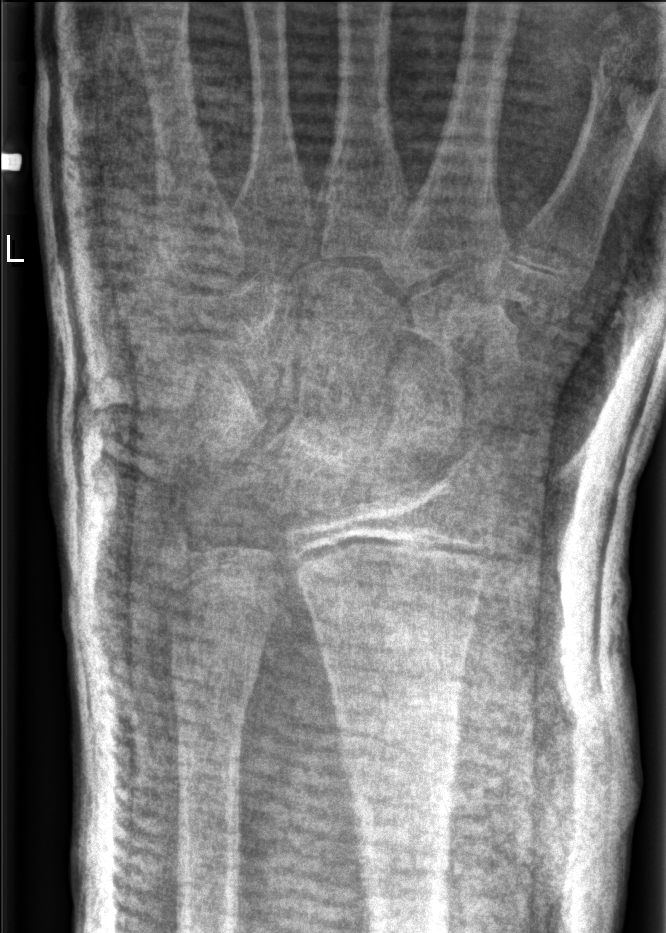 PA | Lt plain radiograph of the wrist | cast present:
• AO/OTA classification: 23-M/2.1.
• Bone fracture: (left=165, top=636, right=267, bottom=714).